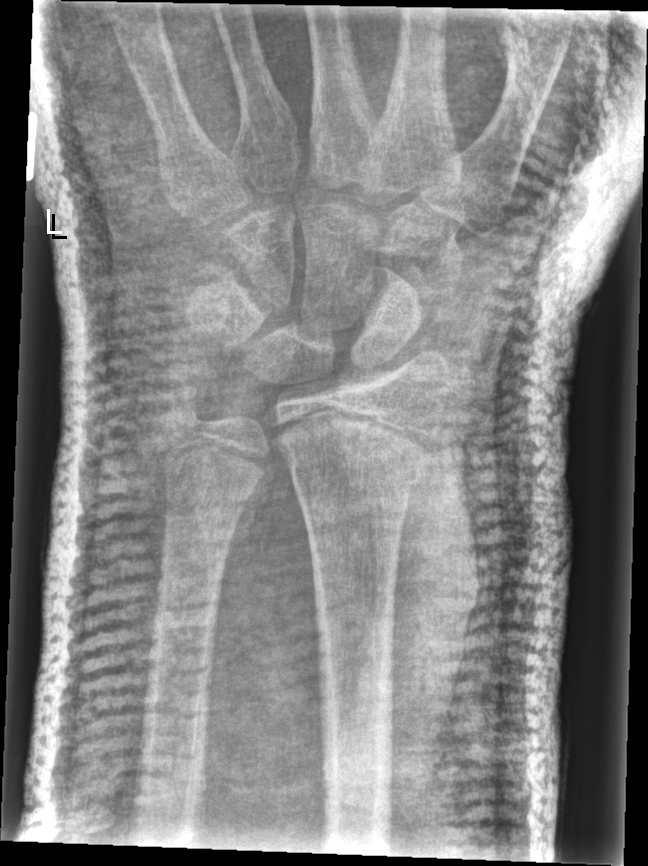
AP | left wrist plain film | 10y F | image 93.3 mm wide.
(pixel coordinates, top-left origin, xyxy)
Q: Fracture present?
A: Fracture: <275,411>-<440,489>; <153,370>-<216,439>